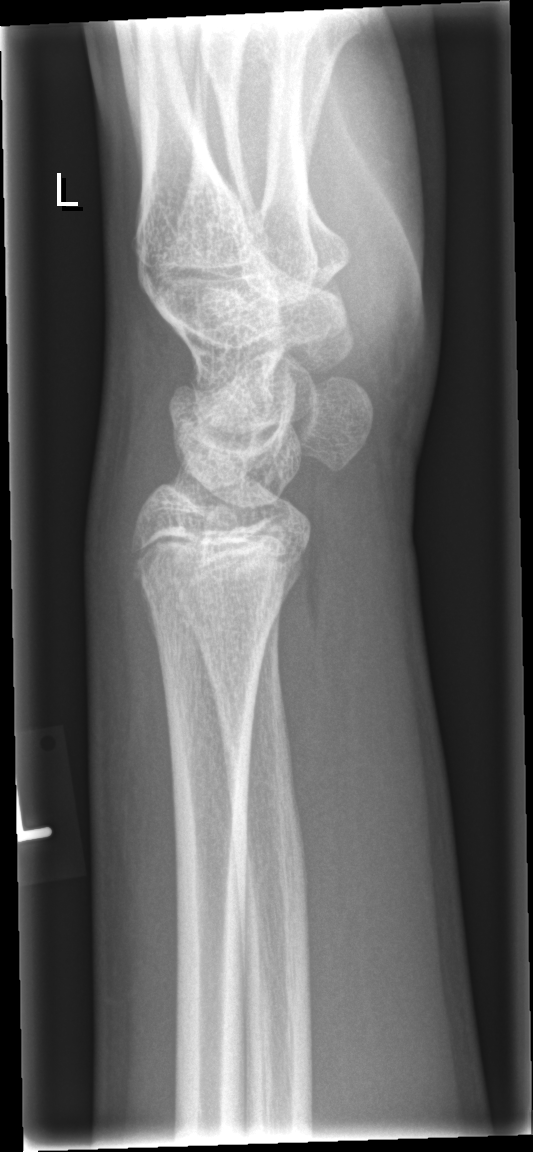
Lateral projection · left wrist X-ray · 15.6y M · findings marked uncertain by the reading radiologist —
(bounding boxes in image-pixel xyxy)
soft-tissue finding = [77, 474, 164, 920]
fracture = none labeled